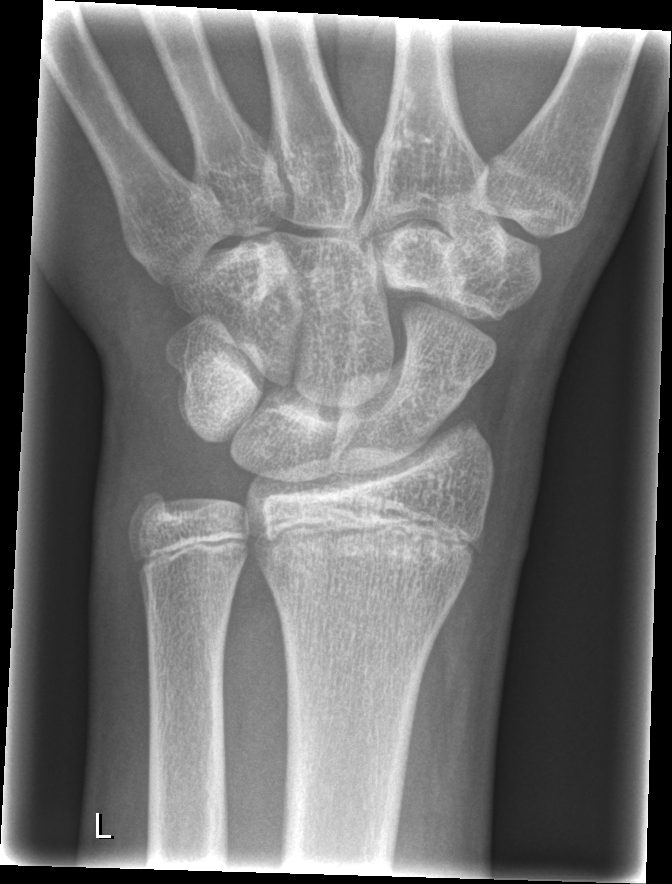 Lt wrist XR | PA/AP projection | equivocal findings | Siemens —
fracture = none labeled